Posteroanterior projection; right wrist XR; age 9.9 y, girl; index exam; acquired on Siemens; image 98.2 mm wide — 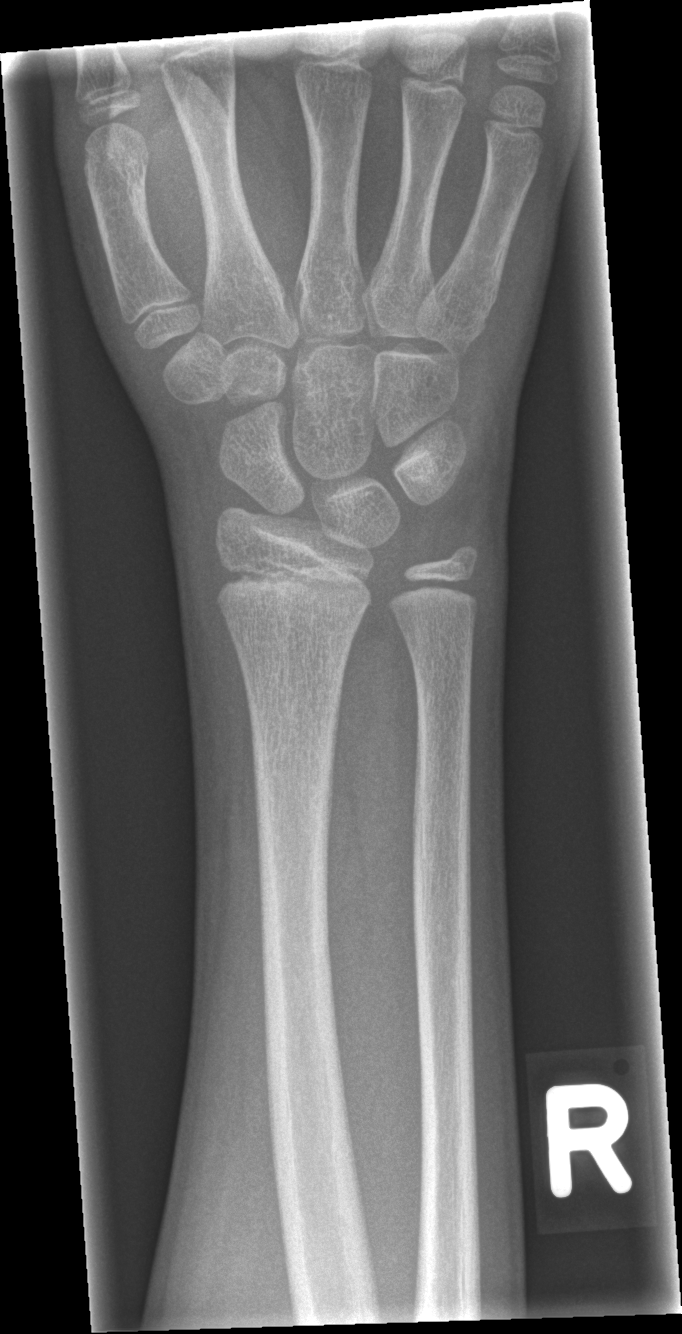
Fracture present, but no bounding box because it is not clearly seen in this view.